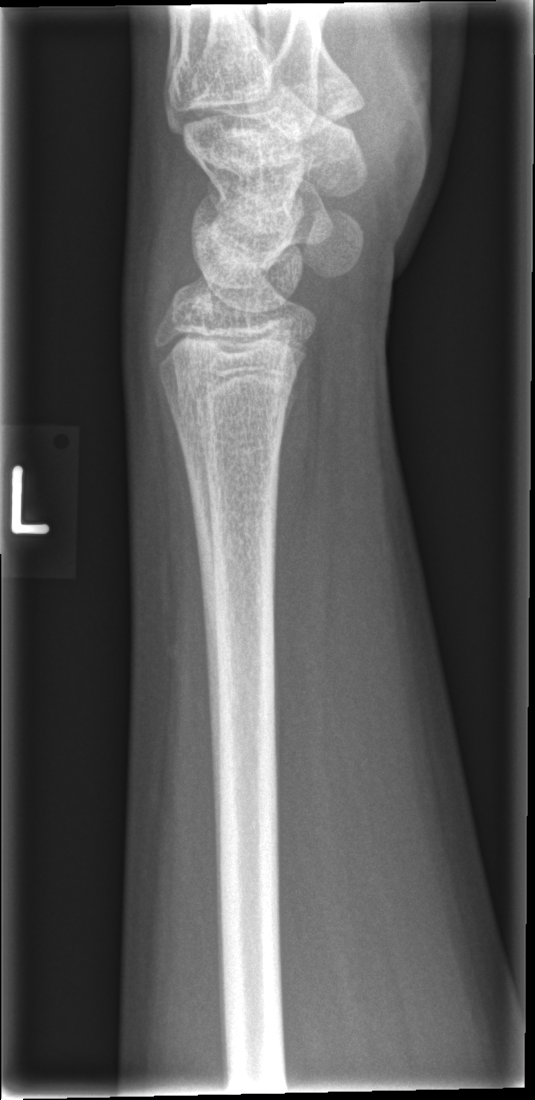

L wrist XR, lateral —
Findings: Fx: none.